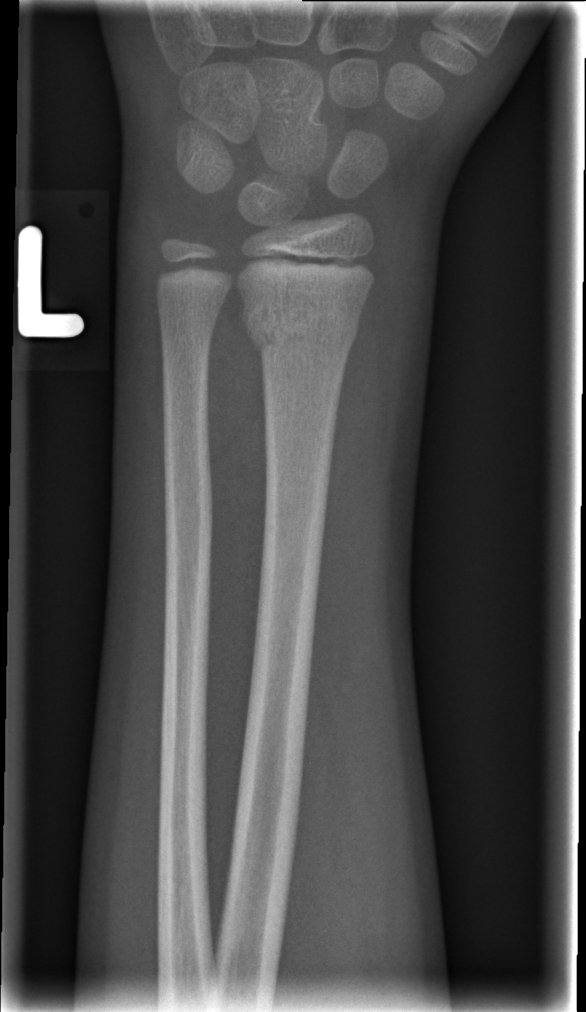 Frontal projection; Lt wrist XR; 586 x 1012 px
(boxes as x1,y1,x2,y2 (top-left / bottom-right, pixel units))
fracture = 1 @ [237, 288, 367, 359]